Lat view; R wrist plain film; acquired on Siemens —
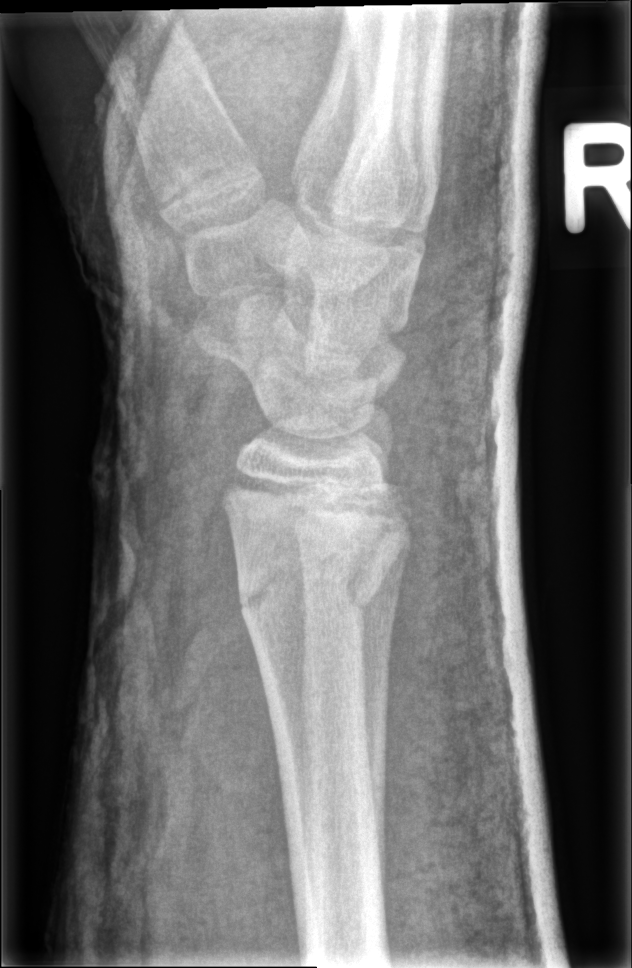

fracture: 1 @ [225, 538, 392, 628]